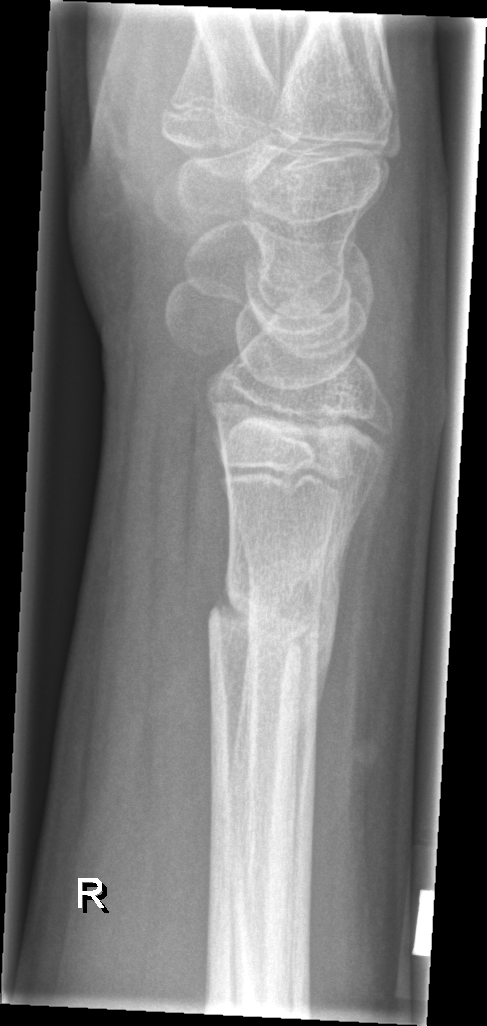

Lat view | R wrist plain film | acquired on Siemens:
# coordinates are [x1, y1, x2, y2] in image pixels
ao: 23r-M/3.1
periostealreaction: <290,518>-<357,901>
fracture: 1 @ <205,578>-<326,666>